Rt plain radiograph of the wrist, lateral, pediatric patient (female, age 4) —

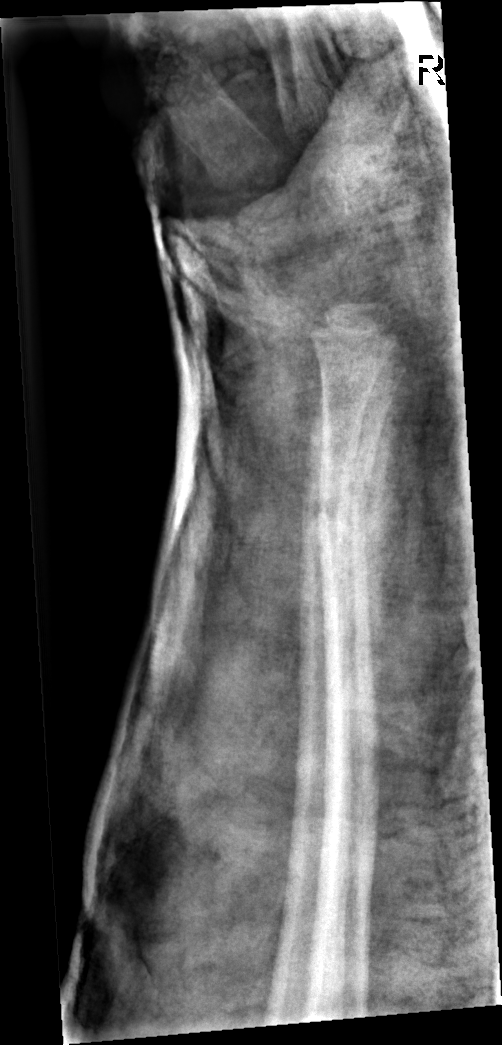 AO/OTA classification: 23-M/3.1.
Fx — <301,480>-<384,548>.